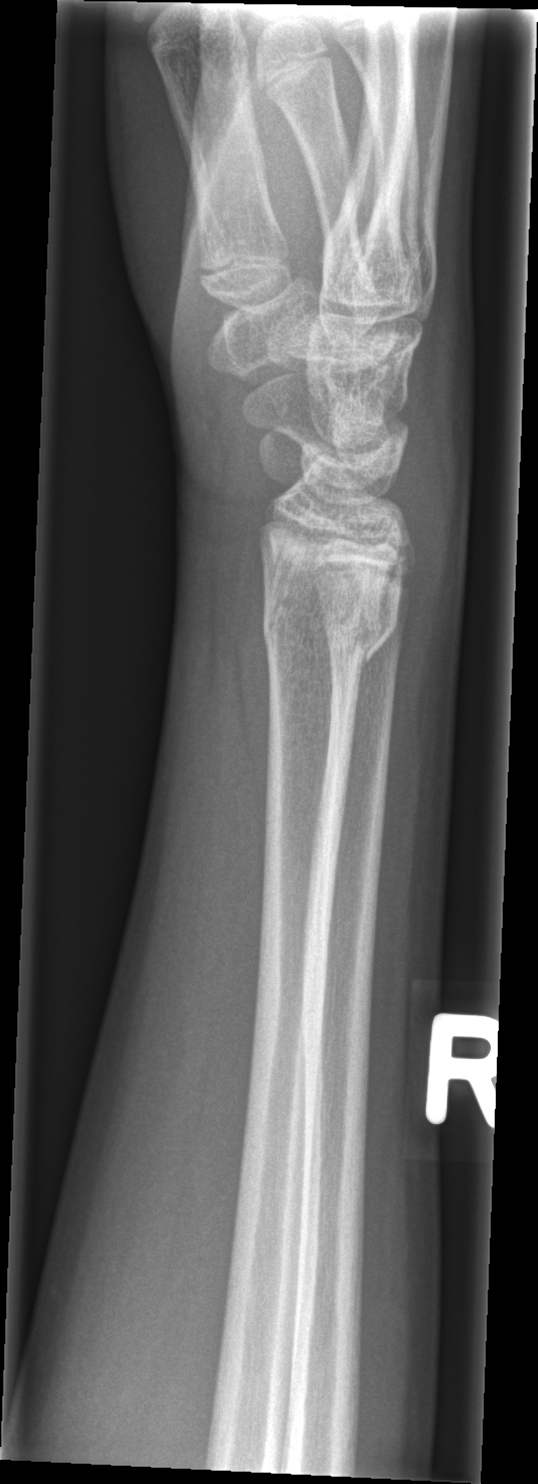
Rt wrist X-ray; lat view.
(pixel coordinates, top-left origin, xyxy)
Q: AO code?
A: AO/OTA classification: 23r-M/3.1; 23u-E/7
Q: Any fracture seen?
A: Fx: <259,564>-<405,668>